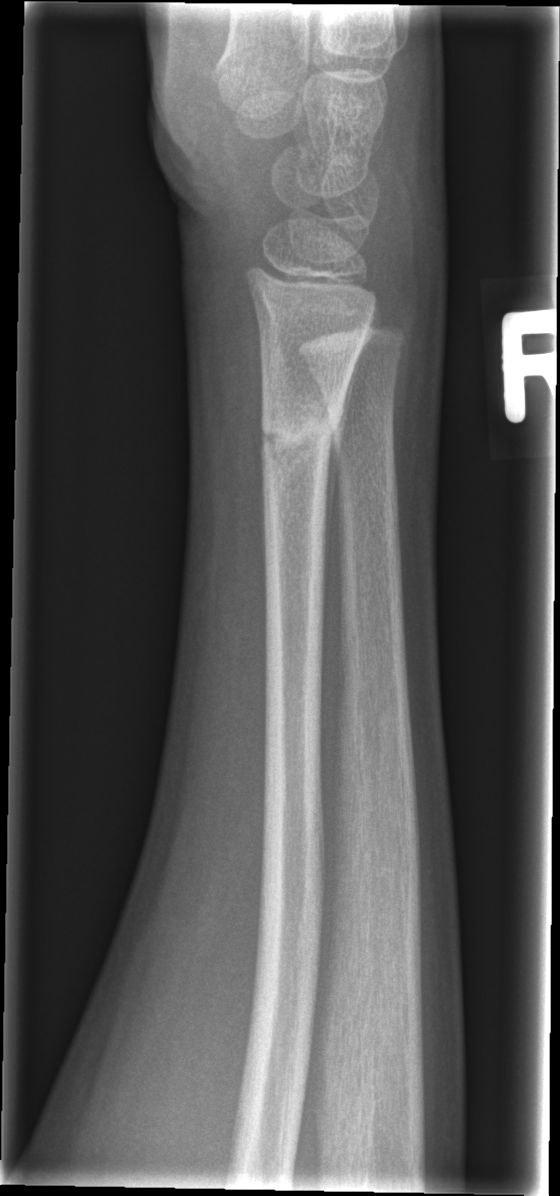

Right wrist X-ray · lat · subsequent exam:
{
  "osteopenia": "present",
  "ao": "23r-M/3.1",
  "periostealreaction": "1 @ 318,438,341,645",
  "fracture": "257,394,344,472"
}